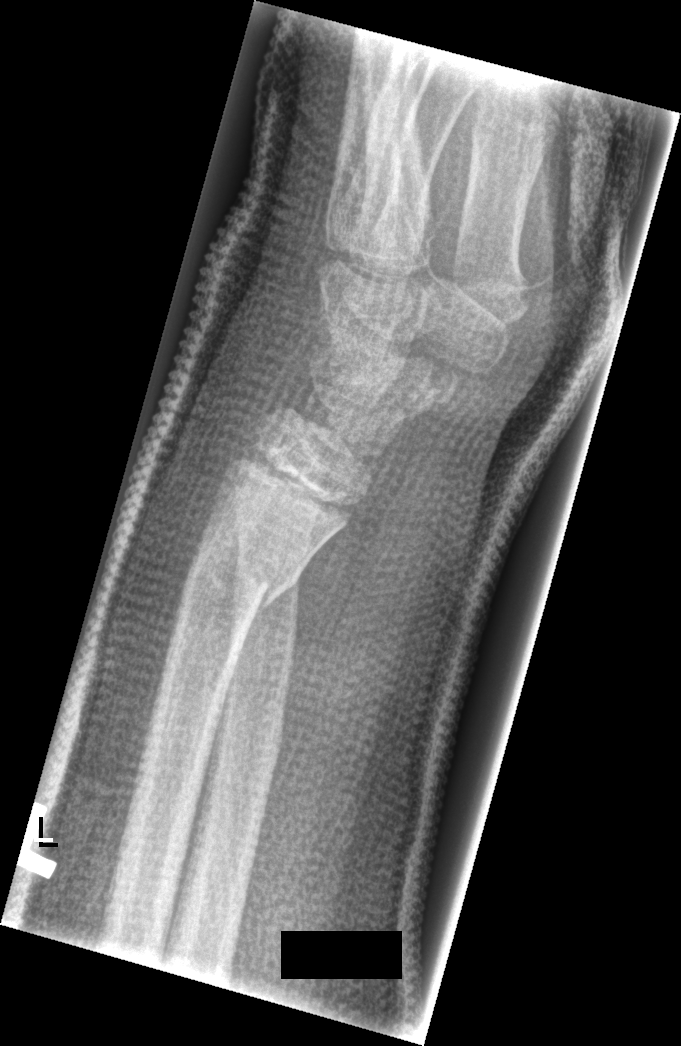

L wrist plain film | lateral projection | pediatric patient (male, age 12.4) | cast in situ:
  # bounding boxes in image-pixel xyxy
  fracture: 1 @ 186 519 305 621
  ao: 23r-M/3.1; 23u-M/2.1